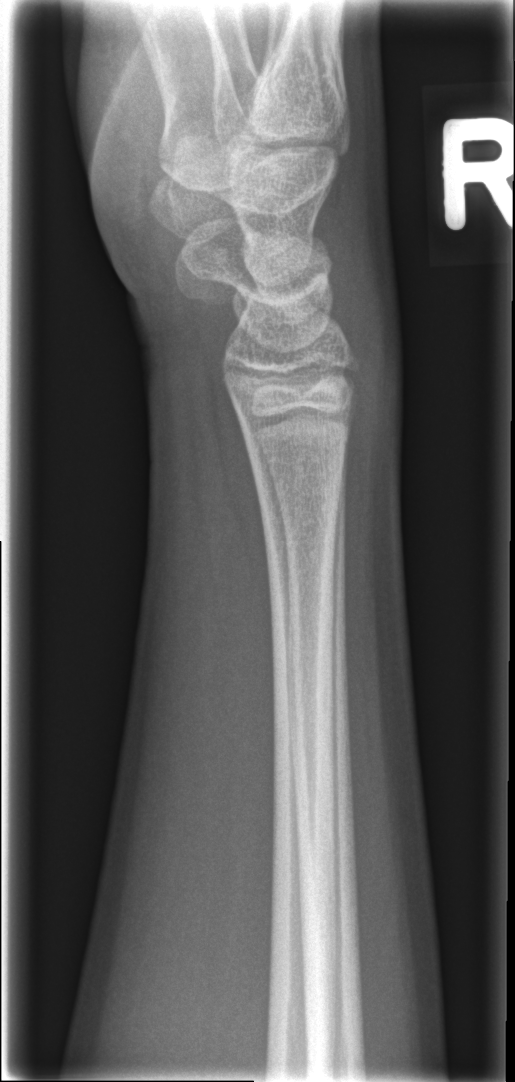 Right pediatric wrist radiograph | lateral —
No Fx annotated.